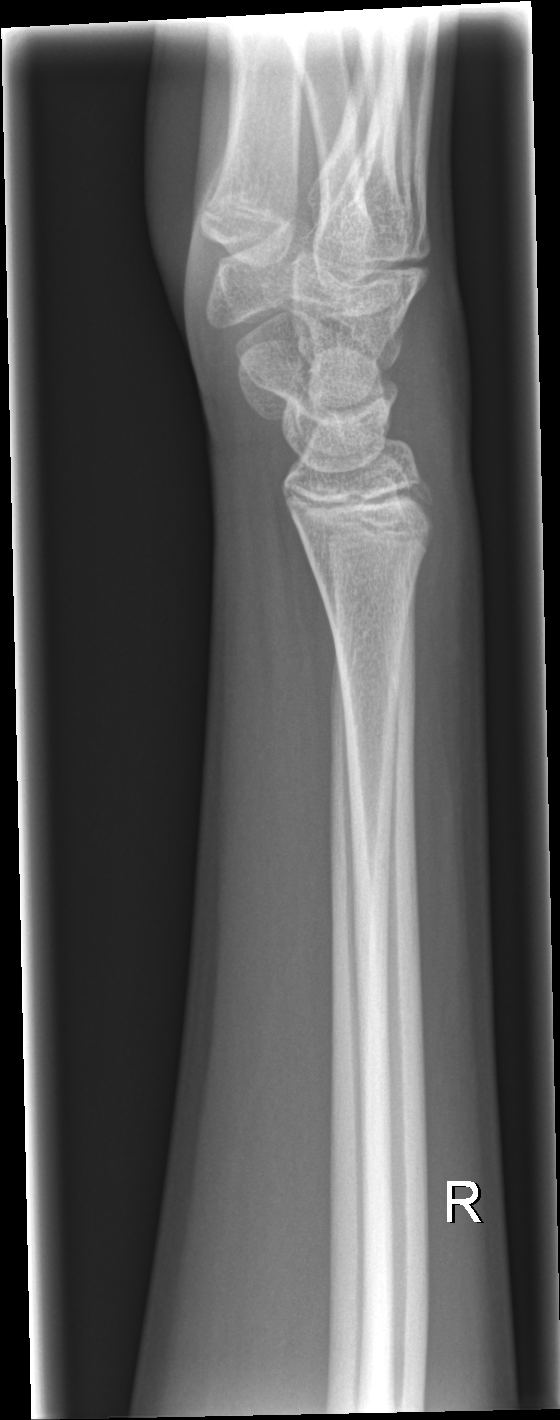 Rt wrist X-ray | lat view | girl, 14.1 yo | diagnosis uncertain | detector: Siemens | 560x1420
Bounding boxes in image-pixel xyxy. AO/OTA classification: 23r-M/2.1. Bone fracture identified at <295,503>-<443,601>.